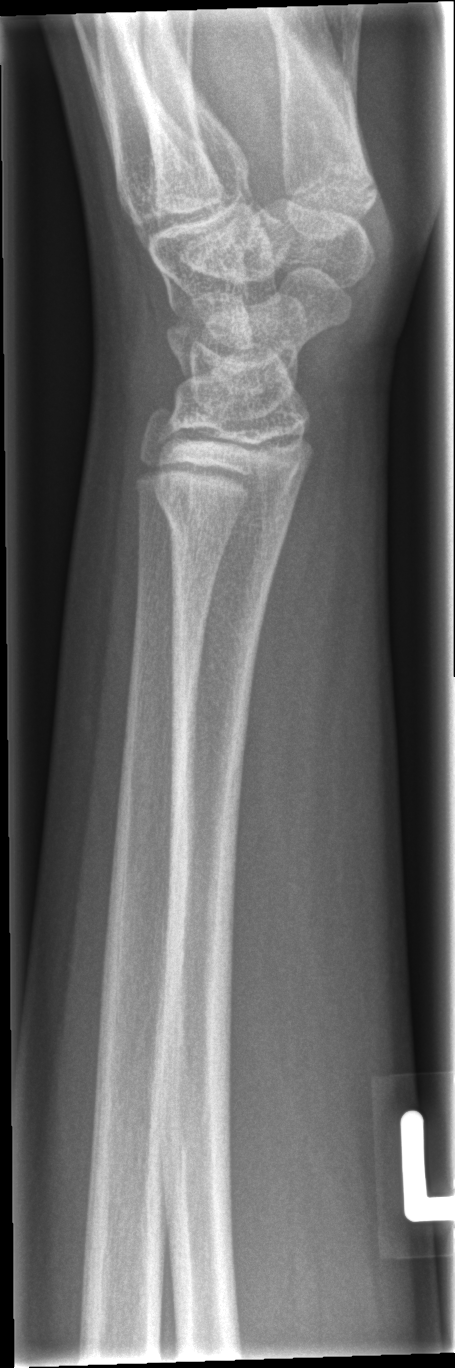

L wrist radiograph | lateral | girl, 10.9 yo | initial study.
AO/OTA classification: 23r-M/2.1.
Fracture identified at <154,484>-<297,553>.